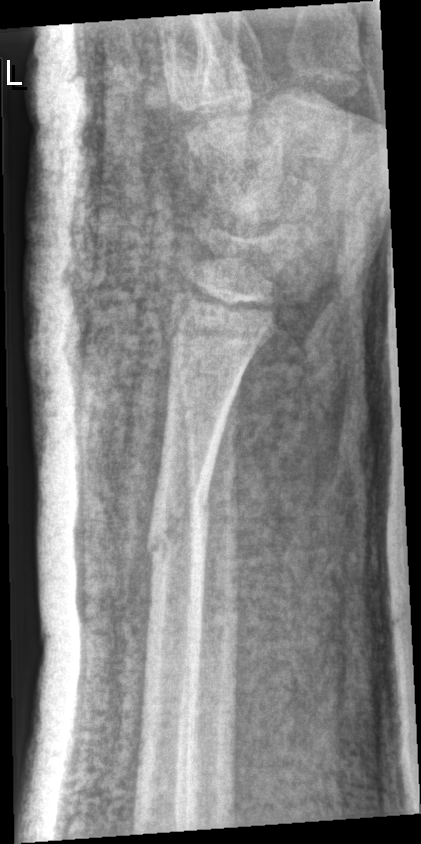
Lt wrist radiograph | lateral projection | 8.2-year-old female | detector: Siemens | 421 x 844 px.
AO code = 23r-M/3.1; 23u-M/2.1
Fx = 1 @ <145,496>-<214,563>